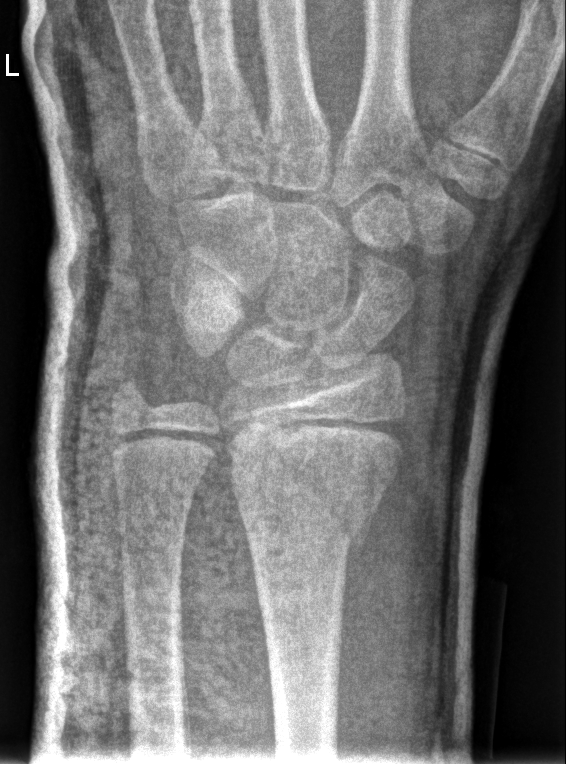
Left wrist XR; obl projection; 11.6-year-old girl; imaged through cast
{"fracture": "bbox(231, 480, 378, 576)"}